Left wrist plain film, lat projection, pediatric patient (male, age 10.1):
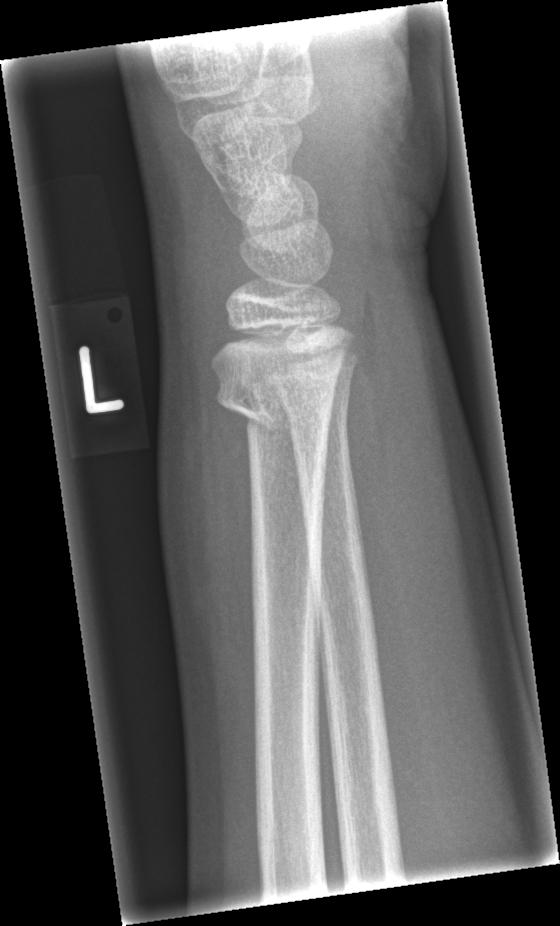

• AO code 23-M/2.1.
• Fx: (left=209, top=372, right=336, bottom=447).
• Soft-tissue swelling: (left=156, top=368, right=269, bottom=700).